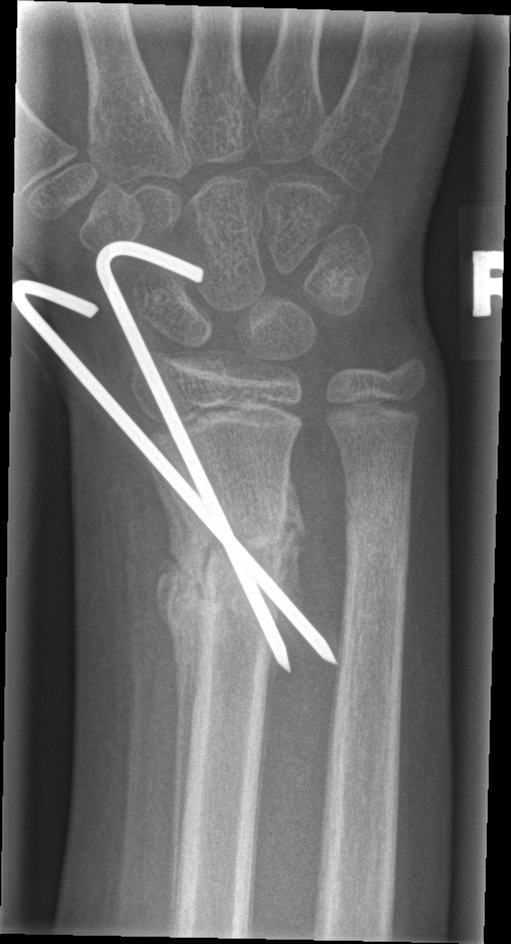

Frontal · R wrist X-ray · age 9.6 y, male · acquired on Siemens · image width 73.6 mm
* Pixel coordinates, top-left origin, xyxy.
* Periosteal new bone identified at (left=147, top=465, right=206, bottom=933), (left=279, top=462, right=307, bottom=602).
* One hardware at (left=13, top=244, right=340, bottom=674).
* Reduced bone mineral density.
* AO code 23r-M/3.1; 23u-M/2.1.
* Fx identified at (left=184, top=518, right=293, bottom=618); (left=339, top=480, right=417, bottom=588).